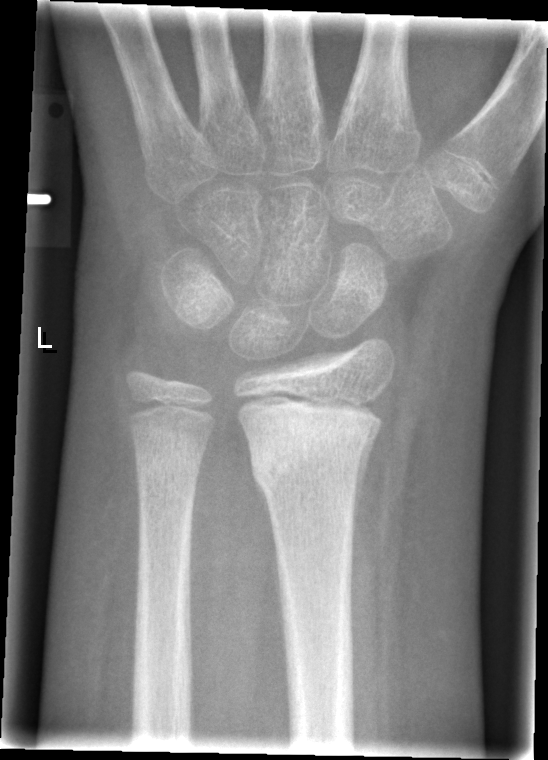

Left wrist radiograph; PA; 8.7y F —
(pixel coordinates, top-left origin, xyxy)
osteopenia = present
Fx = 1 @ (241, 418, 382, 510)
periosteal reaction = (351, 420, 383, 535)